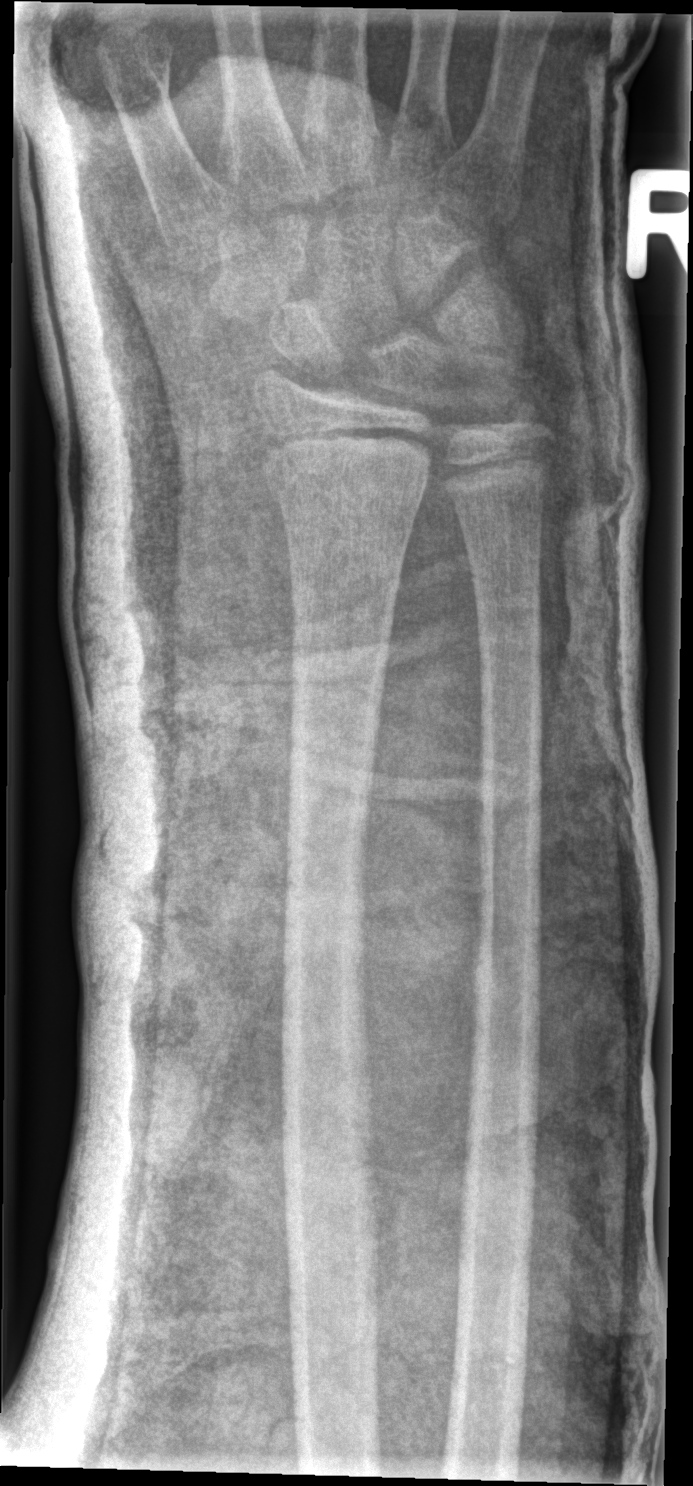

Frontal view | R wrist XR | pediatric patient (female, age 9.7) | cast present | acquired on Siemens
{
  "_coords": "bounding boxes in image-pixel xyxy",
  "fracture": "(257, 422, 437, 510), (484, 386, 560, 459)"
}